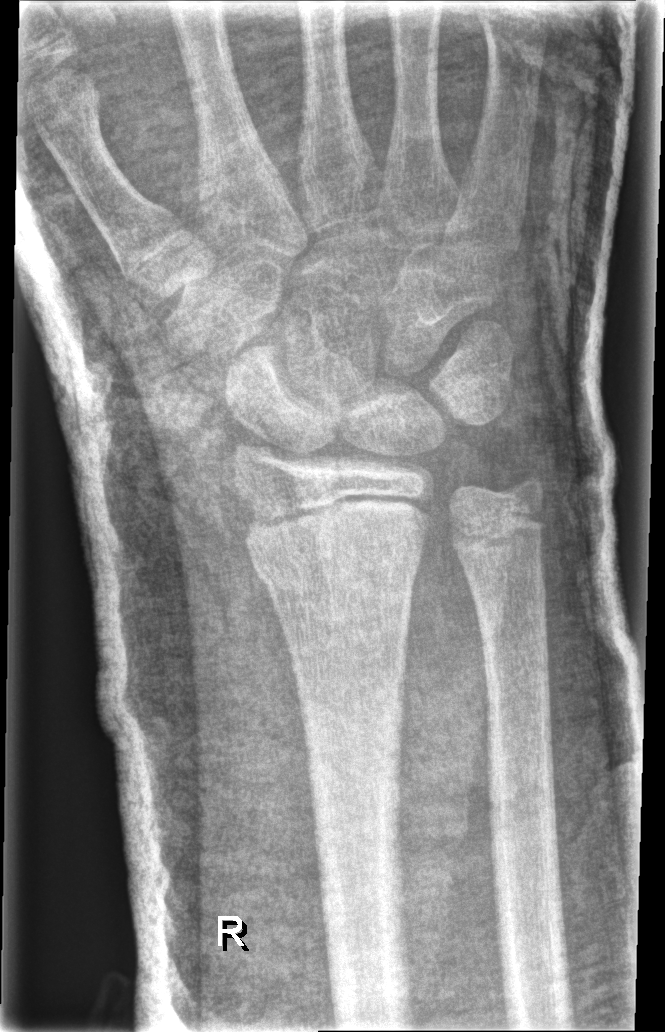

PA/AP view · Rt pediatric wrist radiograph · 13.8y M —
AO/OTA: 23r-M/2.1
Fx: <240,514>-<429,599>